Lt wrist plain film; lat projection; 15.2y M.

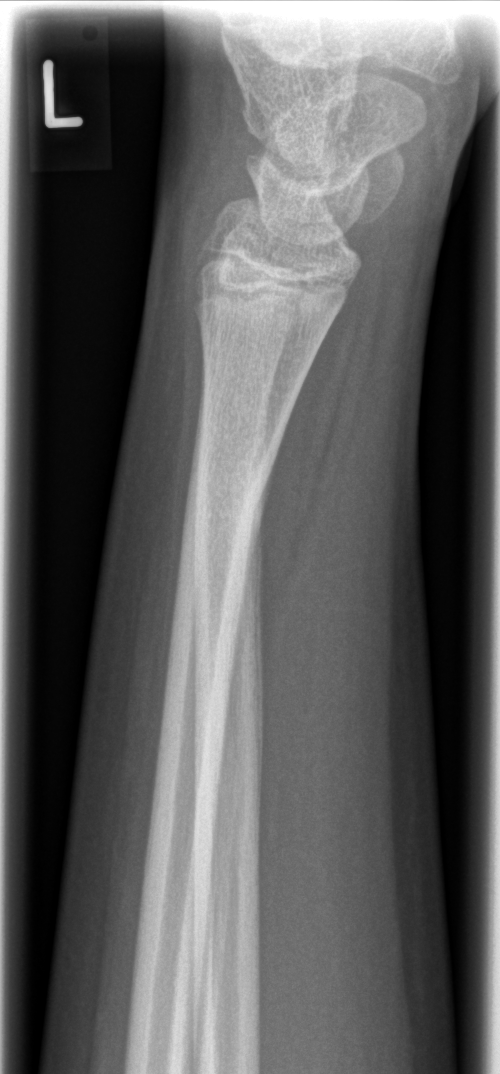
(pixel coordinates, top-left origin, xyxy)
AO classification: 23-M/2.1
Fx: 1 @ [173, 428, 288, 571]